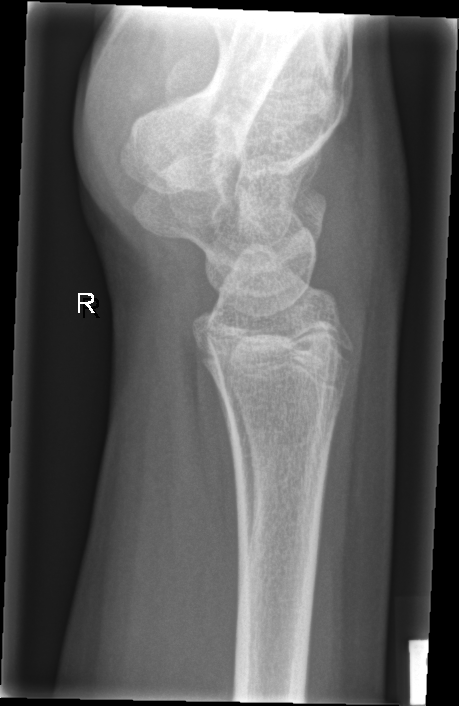
Lateral view · right pediatric wrist radiograph · girl, 12.9 yo · image 66.1 mm wide · image size 459x706
Fracture: none labeled.